L wrist X-ray | PA/AP view | 13.4-year-old female | Siemens. 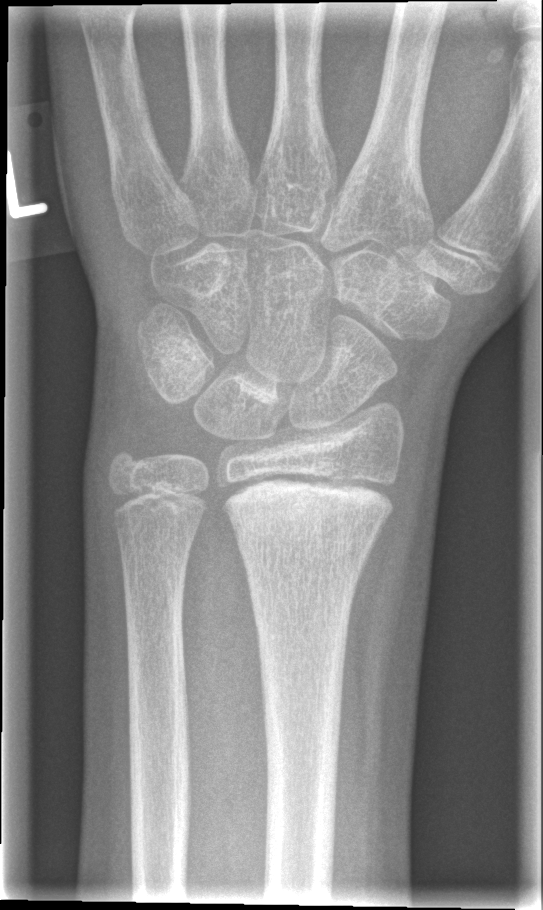

osteopenia: present
ao: 23r-E/2.1
fracture: present but not clearly seen in this view